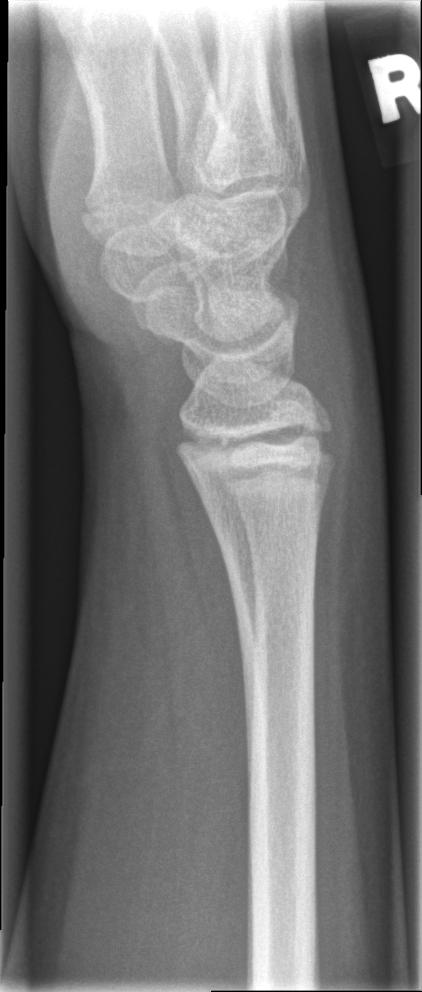

Right pediatric wrist radiograph, lateral view, age 10.1 y, female, Siemens, 422x992
  fracture: 1 @ [170, 419, 342, 501]
  ao: 23r-E/2.1